Posteroanterior view | L wrist X-ray —

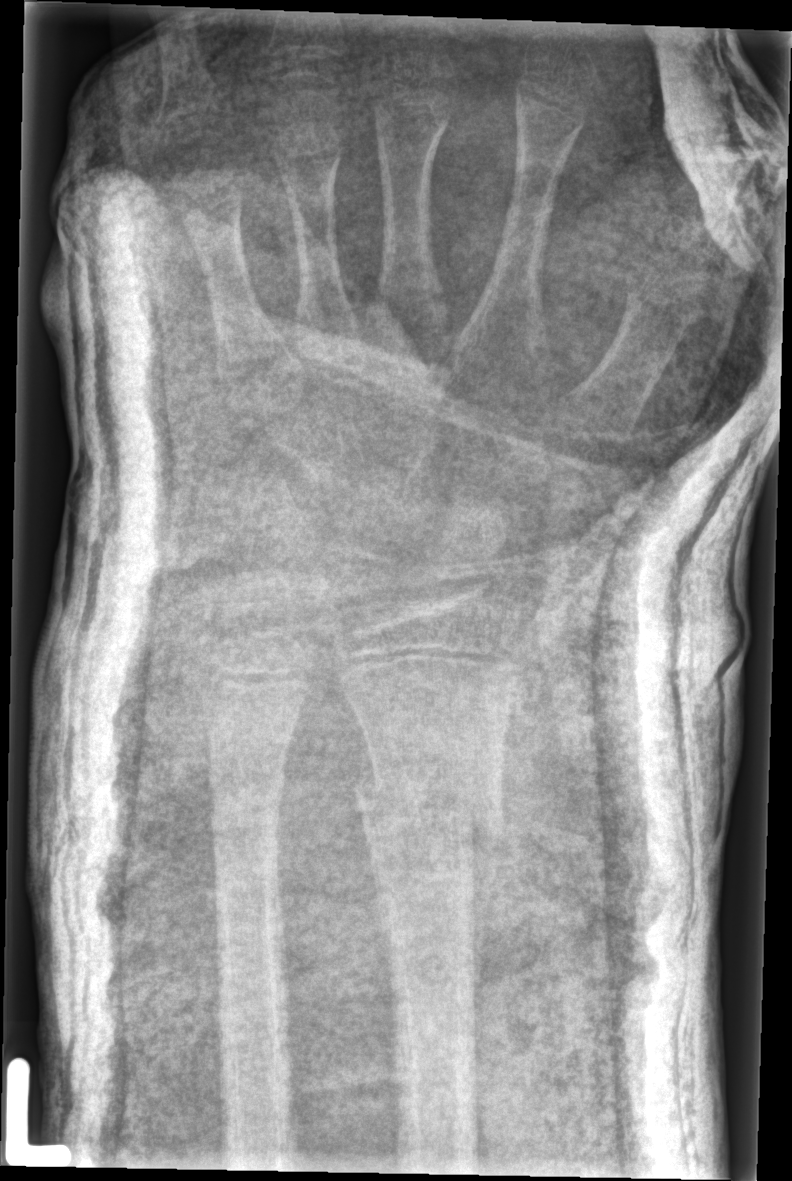
FINDINGS: Two fractures at (347, 764, 506, 885), (204, 769, 289, 862).